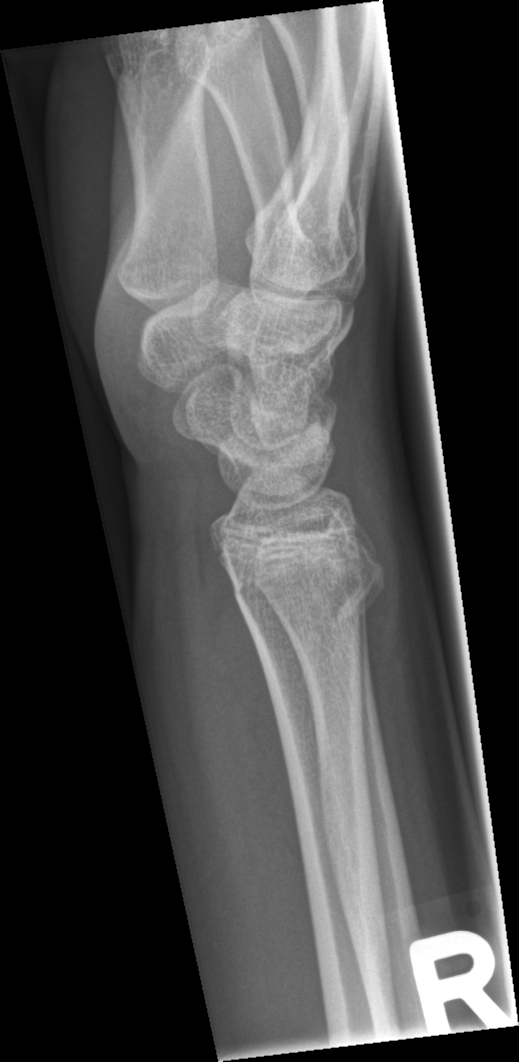

Rt wrist X-ray; lateral projection; age 15.8 y, female; detector: Siemens —
Pronator quadratus fat-pad sign identified at (210, 548, 309, 881). One bone fracture at (219, 521, 390, 626). Fracture classified AO/OTA 23r-M/3.1.